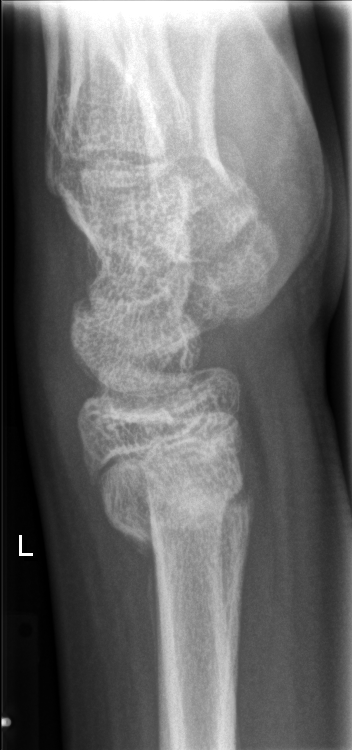 Left wrist radiograph, lat, pediatric patient (boy, age 14.9) —
{"fracture": "(102, 480, 254, 546)", "periostealreaction": "1 @ (126, 529, 160, 700)", "ao": "23r-M/3.1; 23u-E/7", "osteopenia": "present"}